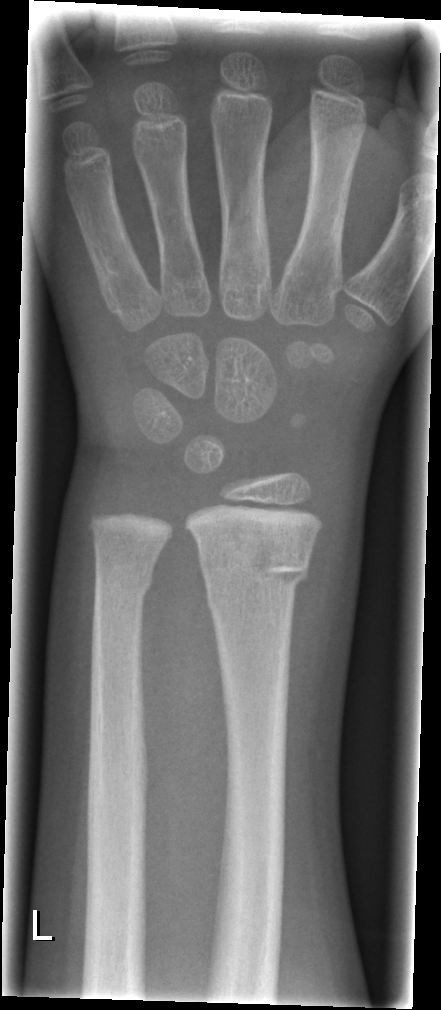

Posteroanterior projection, left wrist pediatric wrist radiograph, age 4.3 y, girl, image width 63.5 mm.
• Bounding boxes in image-pixel xyxy.
• Fx: [x1=195, y1=539, x2=311, y2=612], [x1=90, y1=559, x2=157, y2=603].
• AO code 23-M/2.1.